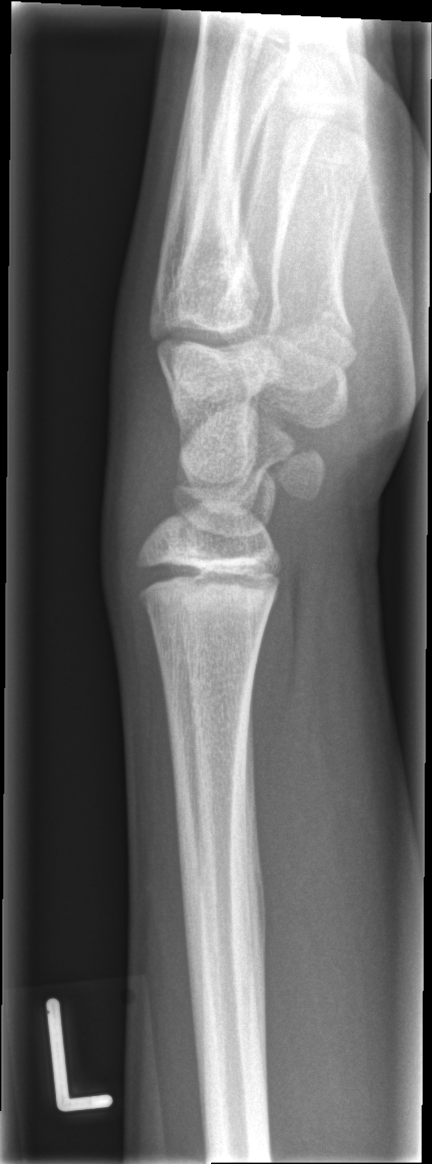 Lat view, left wrist XR, findings marked uncertain by the reading radiologist, image size 432x1164 —
  fracture: none labeled